Left wrist X-ray | lat projection | 10.7-year-old female | presentation radiograph.

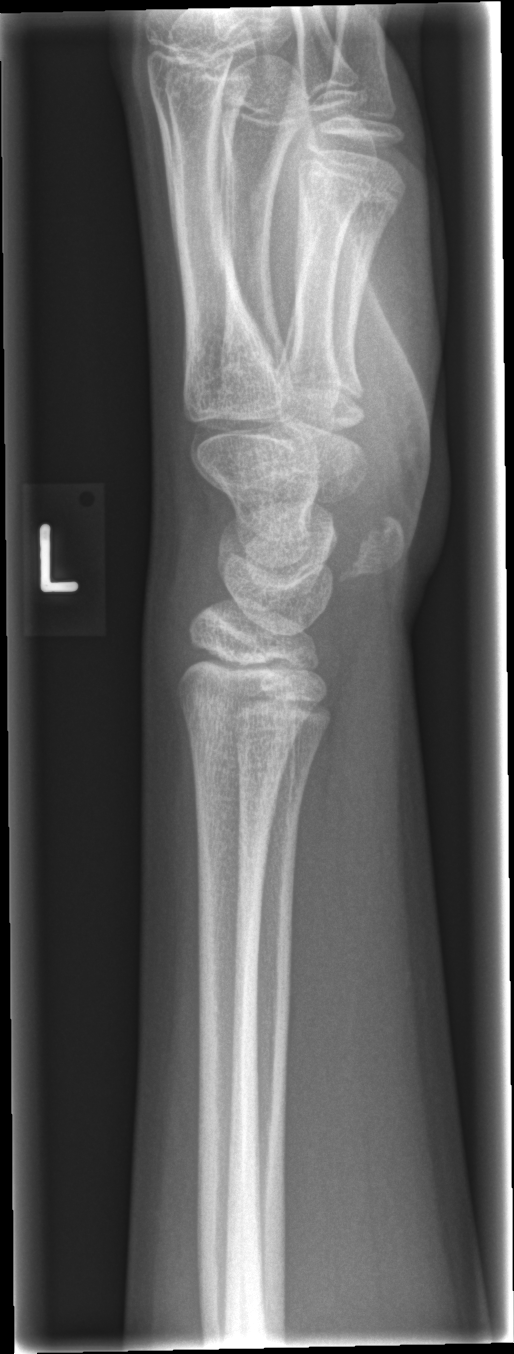 Fracture: none labeled.